L plain radiograph of the wrist; PA/AP view; age 12.1 y, female; image size 444x951. 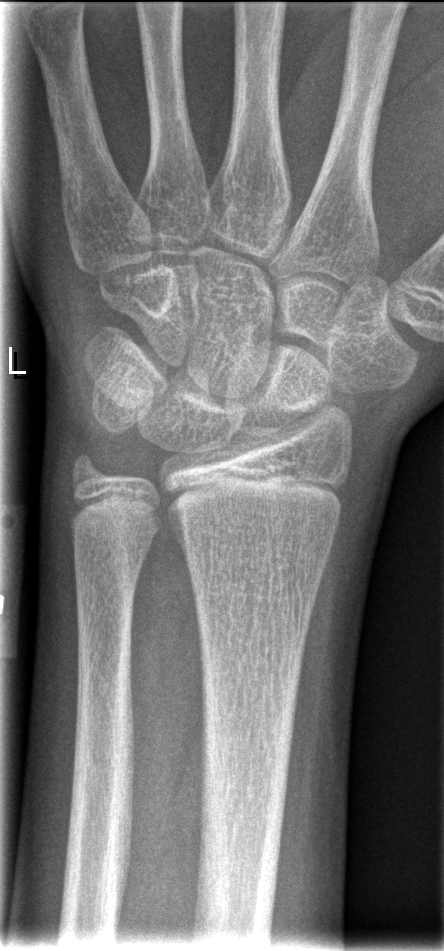

Bone fracture: none labeled